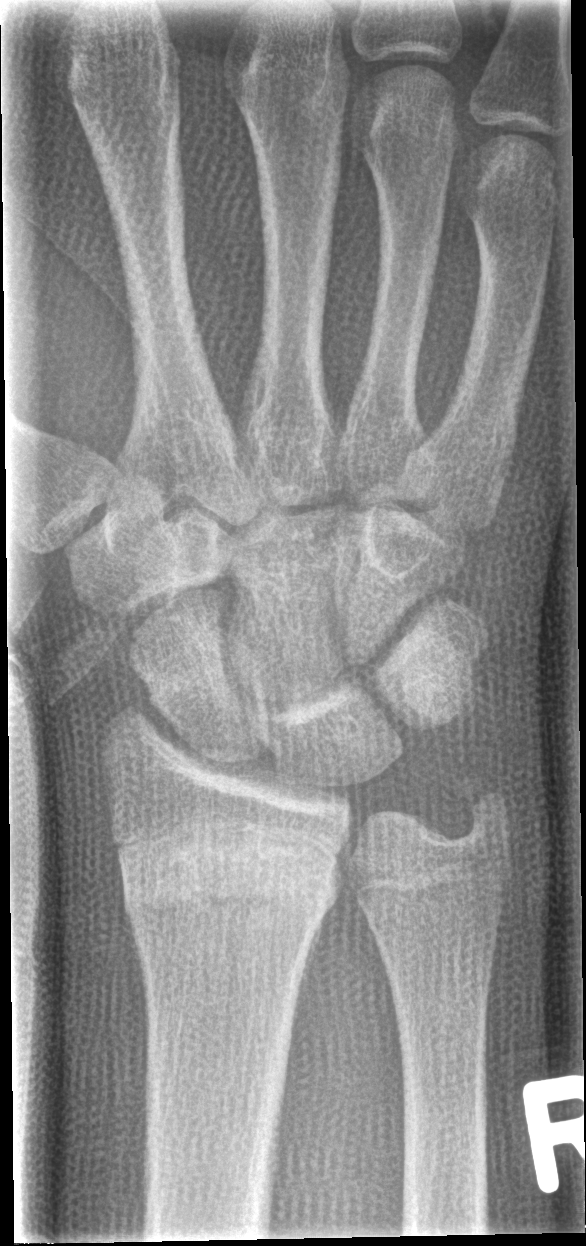 Posteroanterior projection; right pediatric wrist radiograph; male, 15.5 yo; cast in situ; Siemens —
* Pixel coordinates, top-left origin, xyxy.
* Fracture classified AO/OTA 23r-M/3.1; 23u-E/7.
* Fracture: 107,815,347,934 | 445,765,519,852.